Lateral view · Rt wrist radiograph · findings marked uncertain by the reading radiologist. 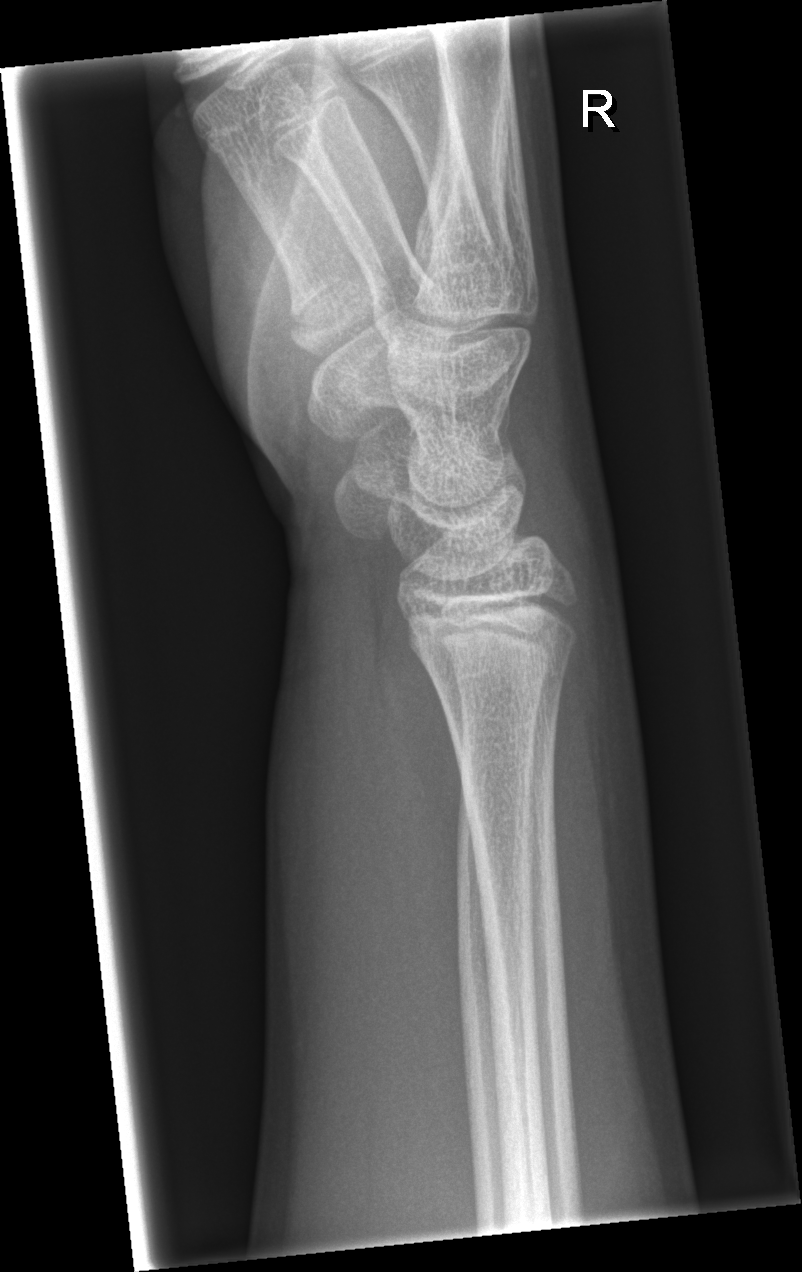
Fx = none labeled